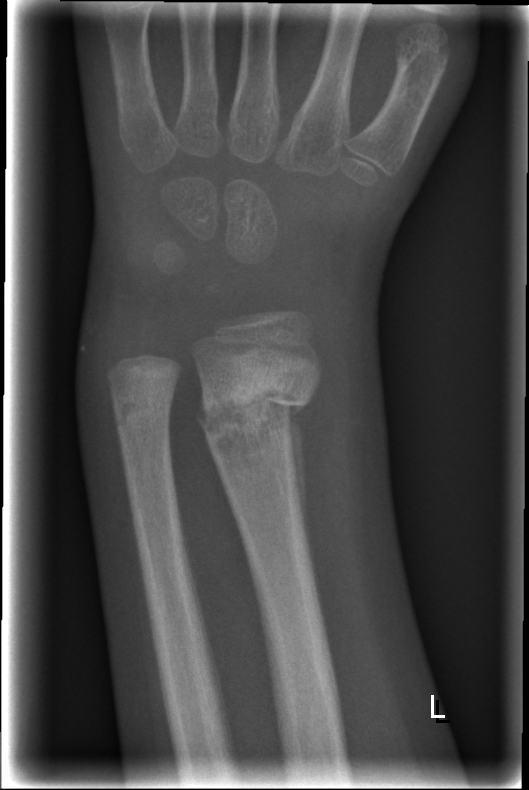 L plain radiograph of the wrist · PA/AP view · 76.2 mm image width
• Bone fracture: [x1=193, y1=365, x2=317, y2=450], [x1=106, y1=383, x2=177, y2=436].
• AO code 23r-M/3.1; 23u-M/2.1.
• Periosteal new bone — [x1=287, y1=419, x2=307, y2=528].